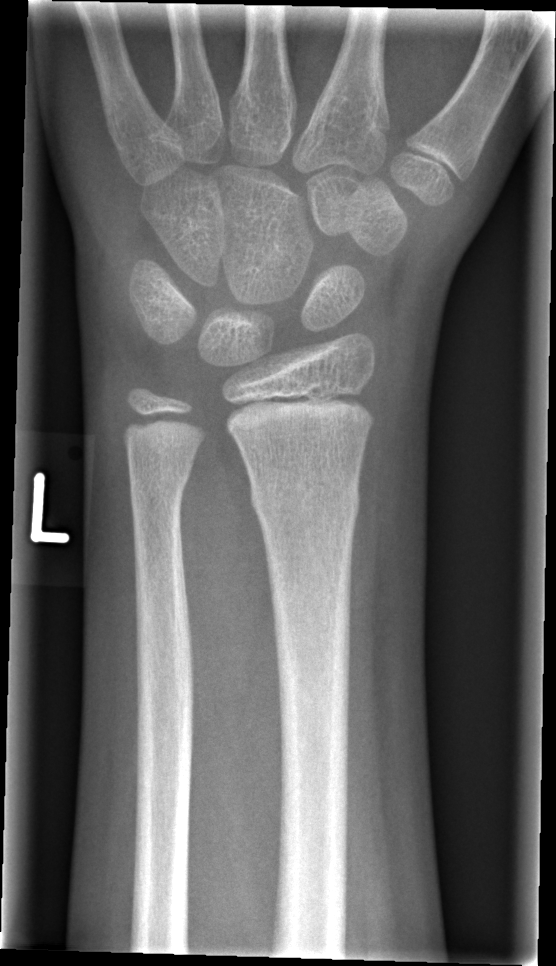
AP · left wrist XR · 7.9-year-old female · initial study
Bone fractures — [x1=247, y1=475, x2=365, y2=531]; [x1=124, y1=458, x2=199, y2=503].